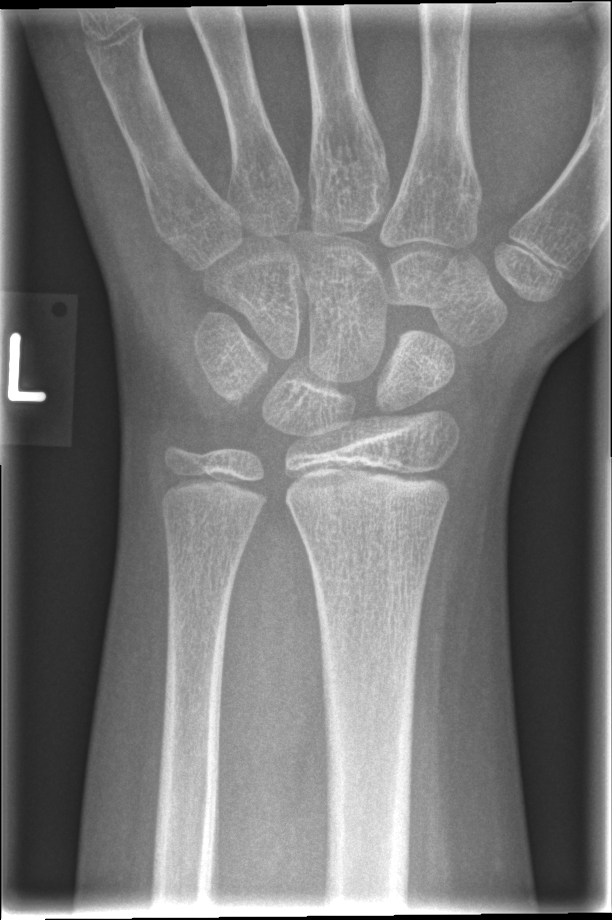
Posteroanterior view | Lt plain radiograph of the wrist | age 10.3 y, male
No fracture bounding box.